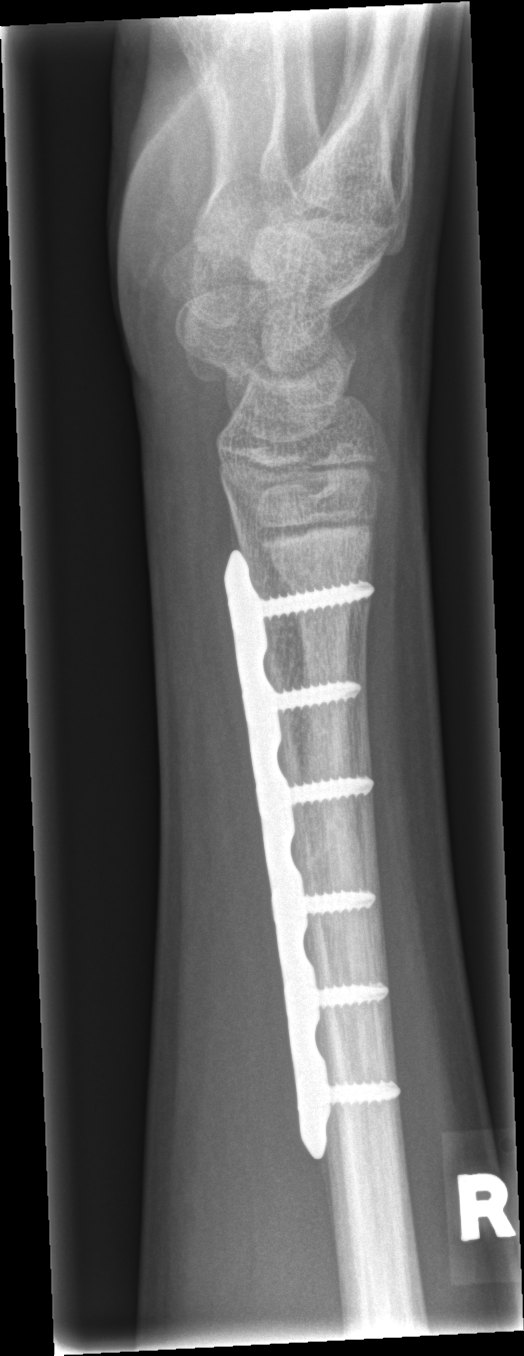 Right wrist X-ray | lat projection | age 15.3 y, male | follow-up study | 524x1356:
{"_coords": "boxes as x1,y1,x2,y2 (top-left / bottom-right, pixel units)", "metal": "222,549,401,1161", "ao": "23u-E/7", "fracture": "present but not clearly seen in this view"}